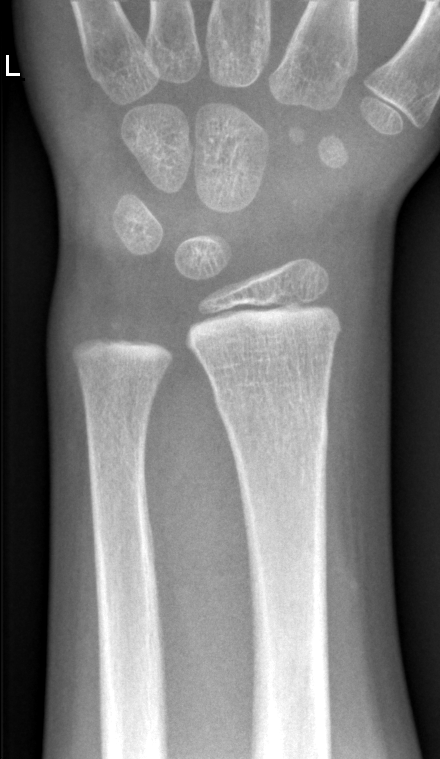

Posteroanterior projection | left wrist plain radiograph of the wrist | 5.3-year-old male | detector: Siemens | 63.4 mm image width:
* Pixel coordinates, top-left origin, xyxy.
* One bone fracture at 210 384 331 458.
* AO/OTA classification: 23r-M/2.1.